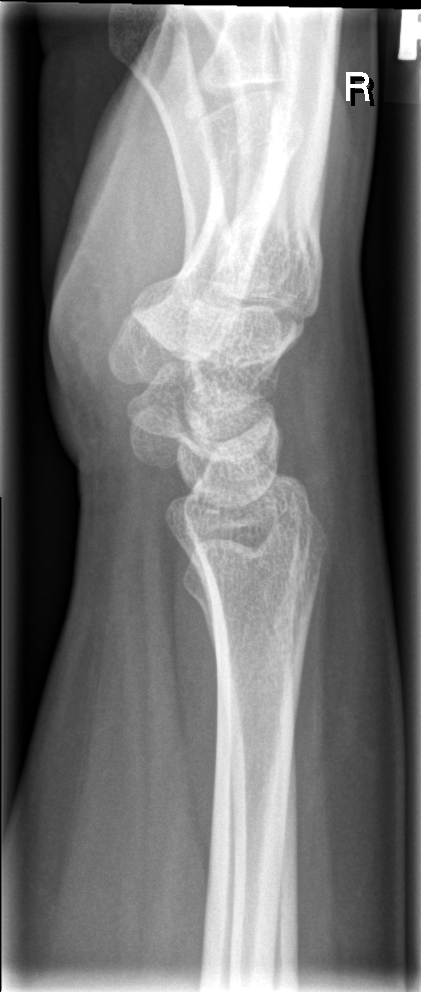 R pediatric wrist radiograph · lat projection · age 17.5 y, female:
• Fracture: none labeled.